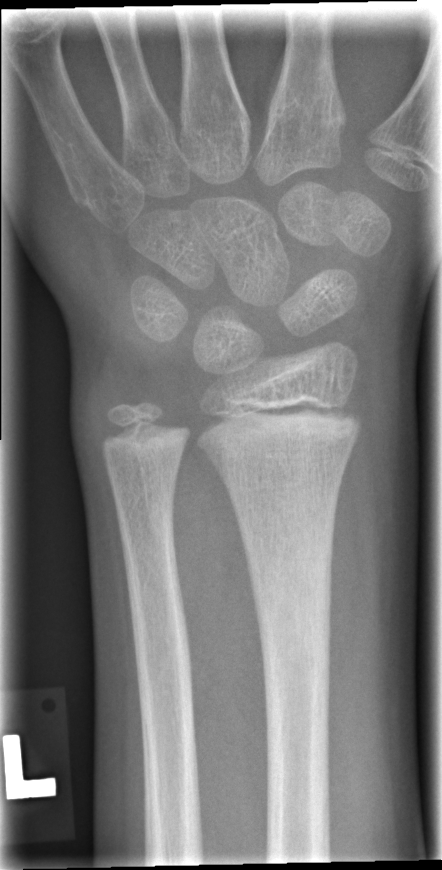 Lt wrist X-ray · frontal · 7.8-year-old boy · acquired on Siemens:
Fracture classified AO/OTA 23r-E/2.1.
Fx: present but not clearly seen in this view.